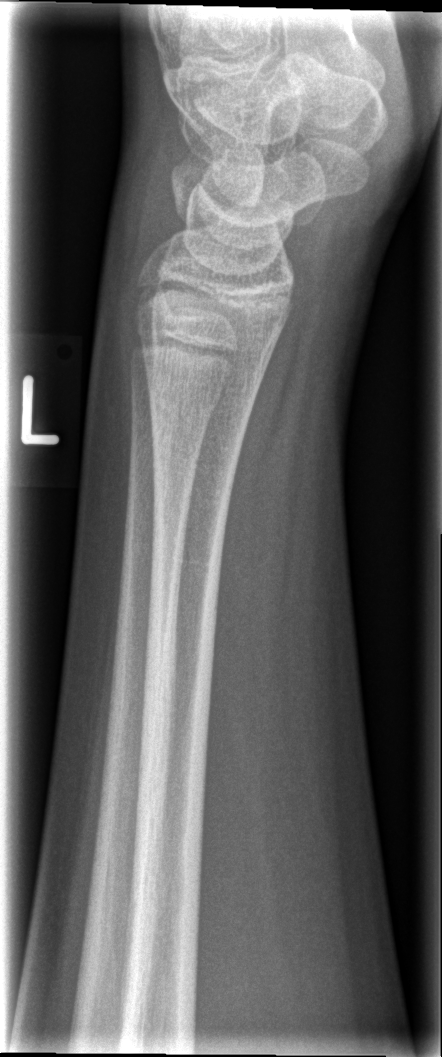

Left wrist plain film; lat; 442 by 1057 pixels:
No Fx annotated.